Lt wrist radiograph, lateral, detector: Siemens. 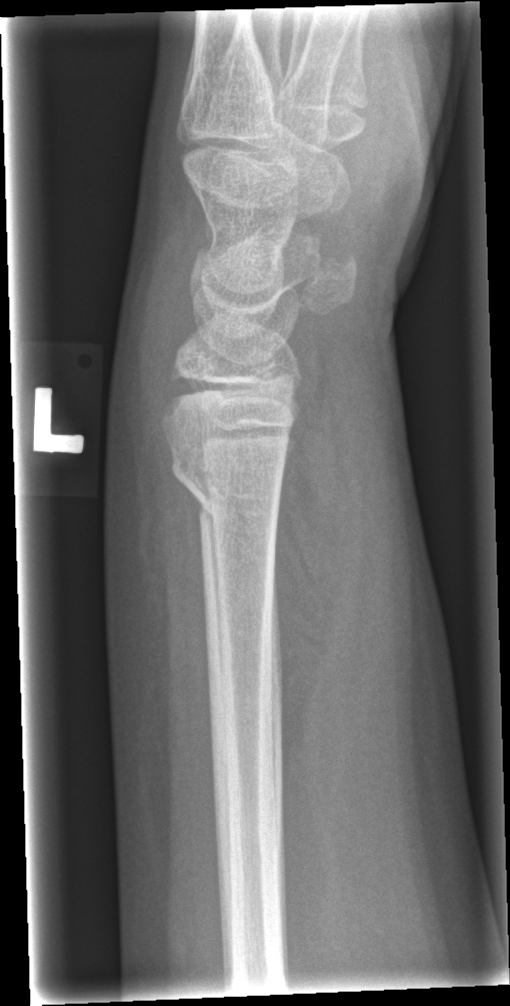
FINDINGS — Positive pronator fat-pad sign — 271,374,355,772. Fracture classified AO/OTA 23r-M/2.1; 23u-E/7. Bone fracture: 168,444,283,531.